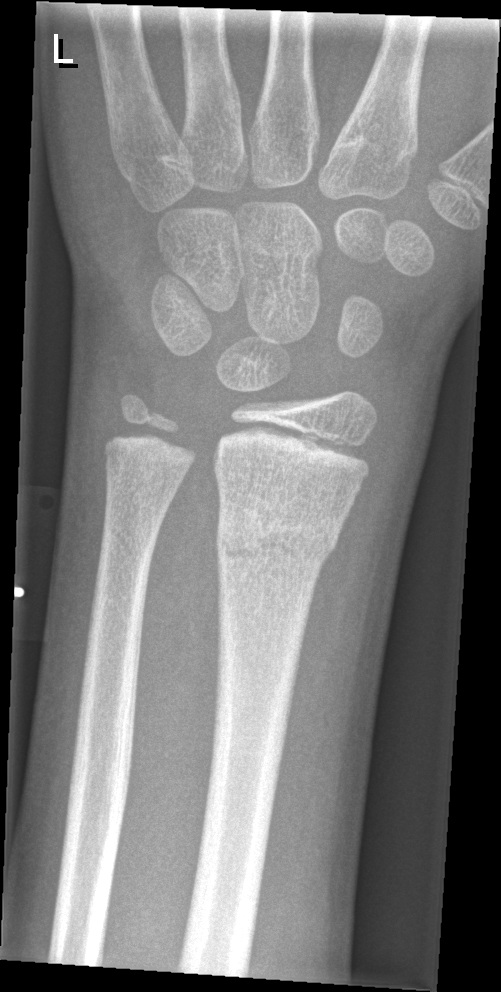
Posteroanterior projection, left wrist X-ray, acquired on Siemens.
(pixel coordinates, top-left origin, xyxy)
AO/OTA: 23r-M/2.1
Bone fracture: 1 @ 211 510 343 587